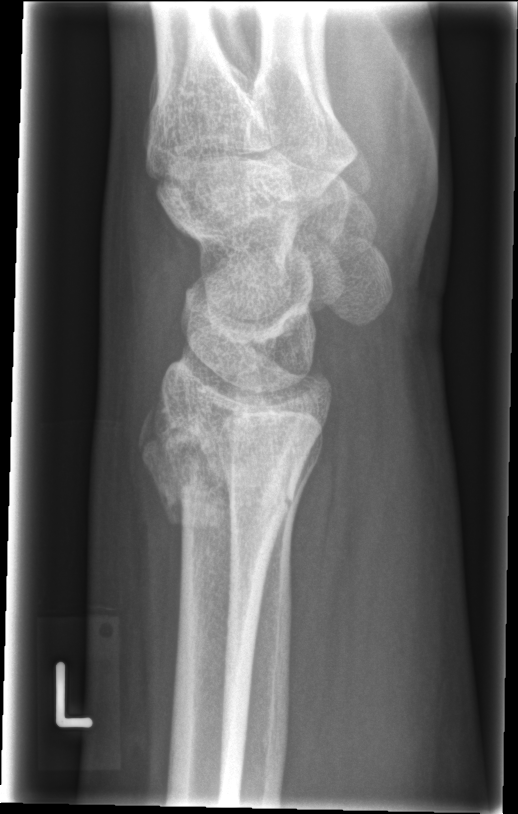
Lateral; left wrist XR; female, 17.3 yo
Fracture — bbox(133, 403, 303, 527).